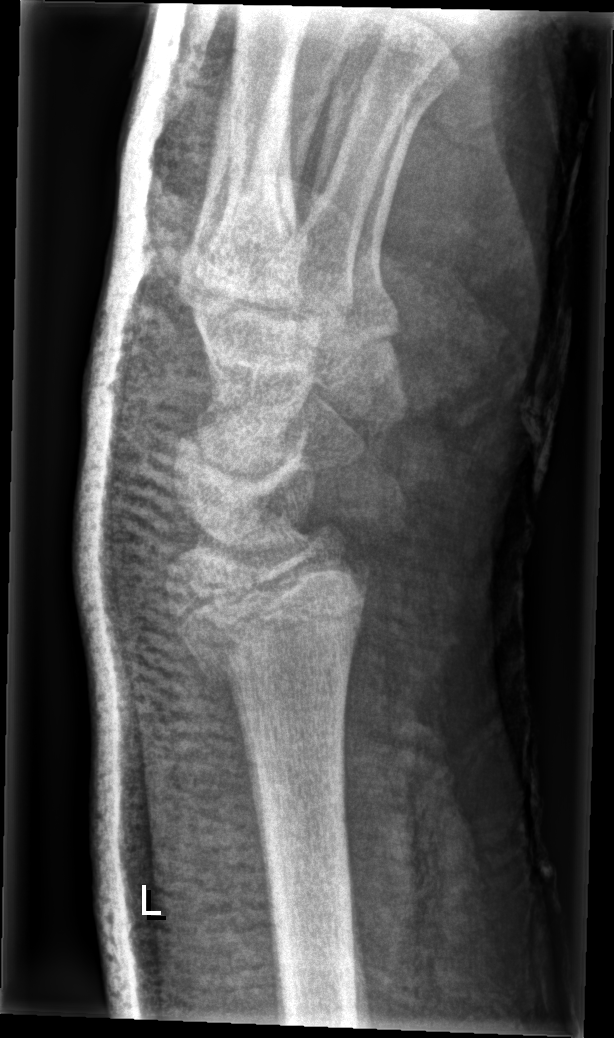

Lt wrist XR · lateral projection · in cast · 614x1038:
Bone fracture — [167, 549, 377, 697].